Left wrist radiograph | AP projection | follow-up: 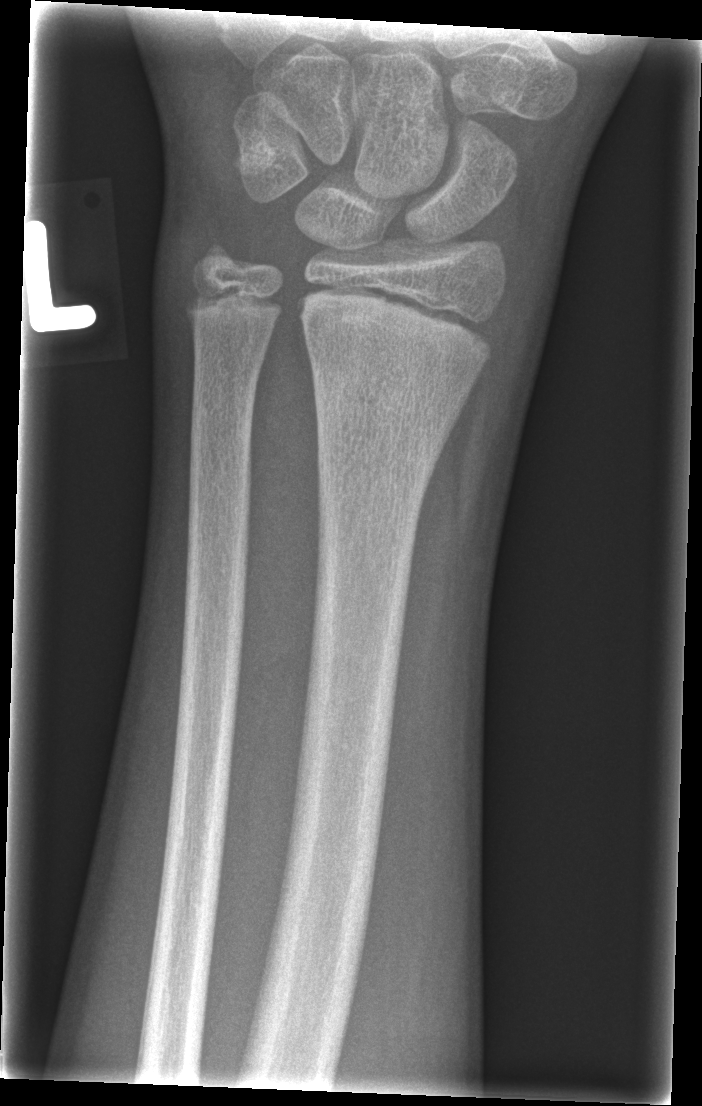

(pixel coordinates, top-left origin, xyxy)
Fx: 1 @ bbox(304, 355, 459, 518)